L wrist radiograph, posteroanterior projection, age 6.7 y, female

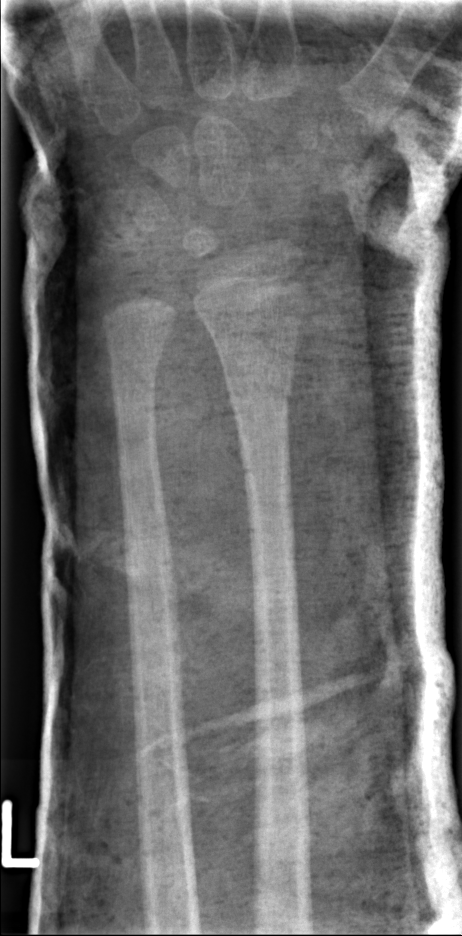

  ao: 23r-M/3.1; 23u-M/2.1
  fracture: (223, 365, 296, 416); (103, 337, 171, 379)